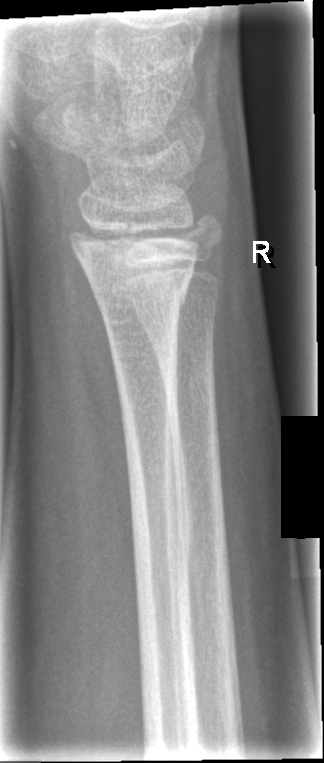 Right plain radiograph of the wrist · lat · male, 11.4 yo.
FINDINGS — (boxes as x1,y1,x2,y2 (top-left / bottom-right, pixel units)) Fracture classified AO/OTA 23r-E/2.1; 23u-E/7. Fx: 68 221 202 308.